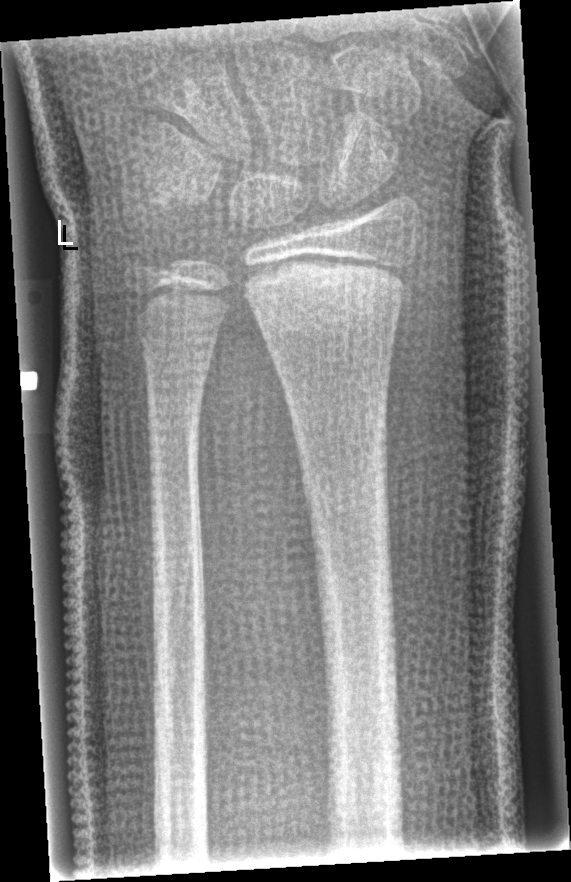 Posteroanterior view, Lt wrist radiograph, subsequent exam, Siemens, image size 571x882
Boxes as x1,y1,x2,y2 (top-left / bottom-right, pixel units).
Fx: (left=245, top=252, right=412, bottom=342).
AO/OTA classification: 23r-E/2.1.